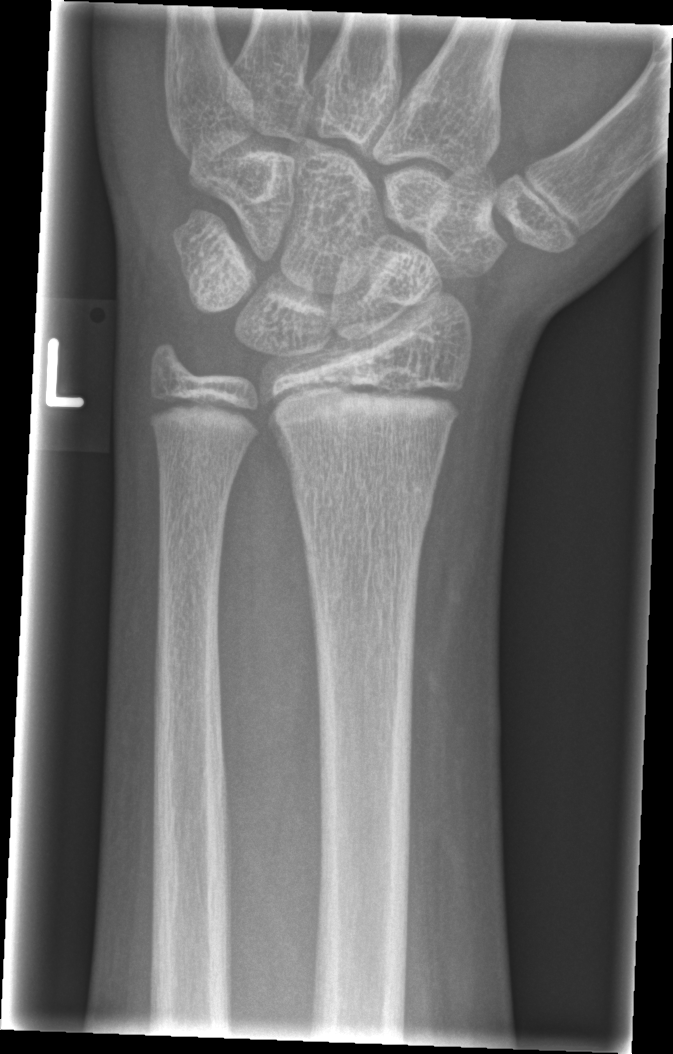 Posteroanterior projection; left wrist plain film; pediatric patient (boy, age 14.2); presentation radiograph —
  # coordinates are [x1, y1, x2, y2] in image pixels
  ao: 23r-M/2.1
  fracture: (286, 462, 437, 537)